Rt wrist plain film | frontal view | acquired on Siemens | 85.8 mm image width. 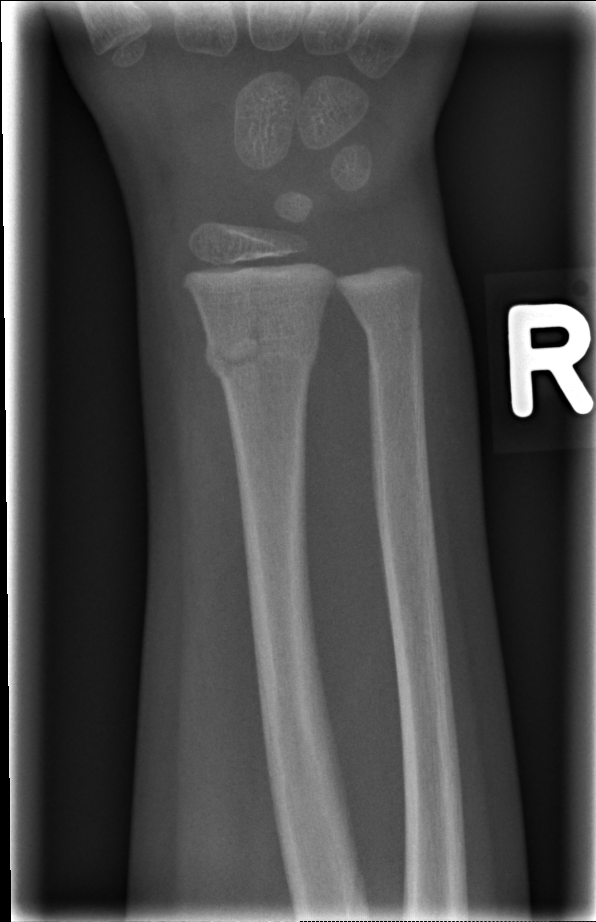
AO code = 23-M/2.1
fracture = 201,316,321,385 | 355,306,427,351